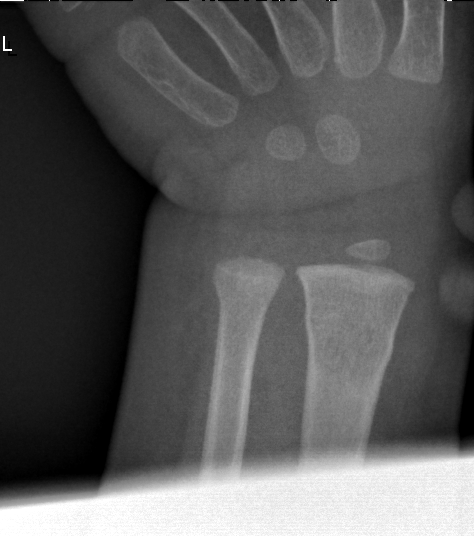
PA projection, L pediatric wrist radiograph —
Coordinates are [x1, y1, x2, y2] in image pixels.
Fractures — (left=302, top=306, right=399, bottom=376) (left=208, top=269, right=278, bottom=322).